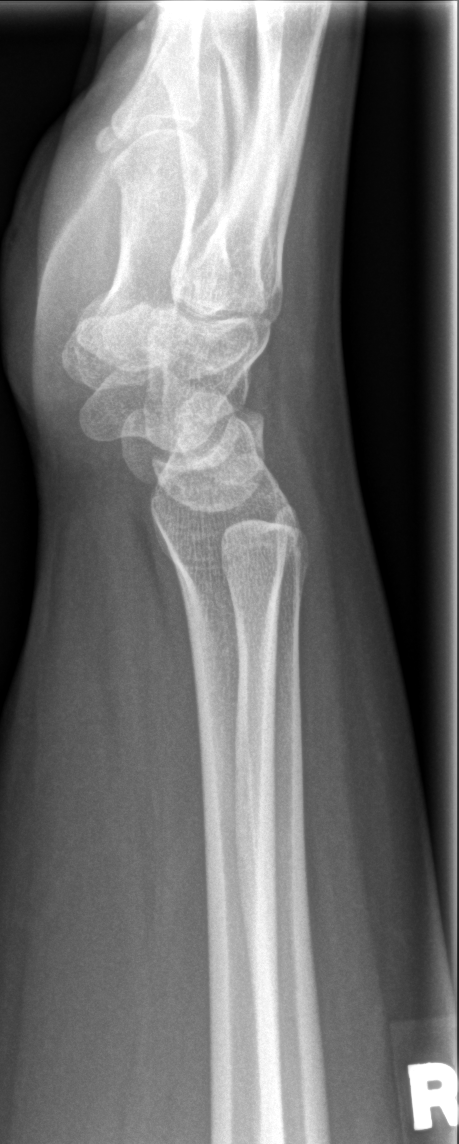
Lateral view · Rt wrist XR · follow-up · image width 66.1 mm
{
  "fracture": "none labeled"
}